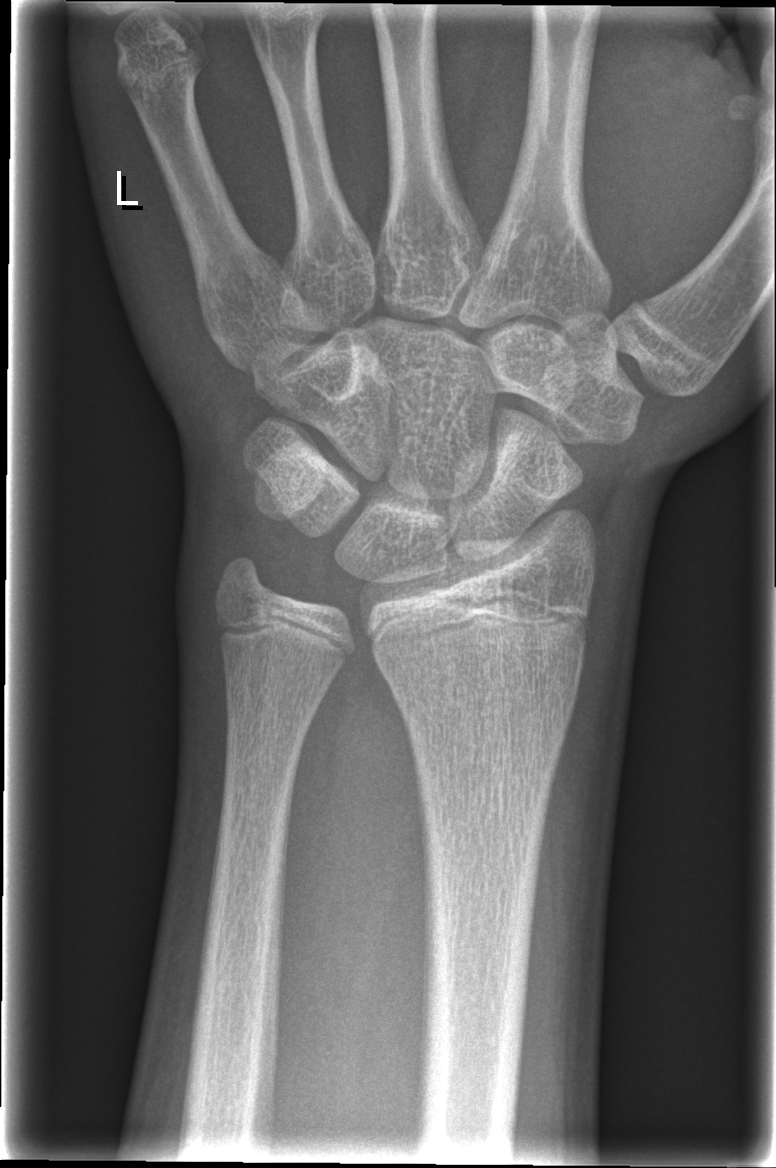
Left wrist plain radiograph of the wrist; PA/AP projection; age 14.2 y, boy; acquired on Siemens; image 111.7 mm wide; 776 by 1168 pixels.
No fracture bounding box.